Right wrist plain film · AP projection · pediatric patient (girl, age 10.3) · image 72.9 mm wide. 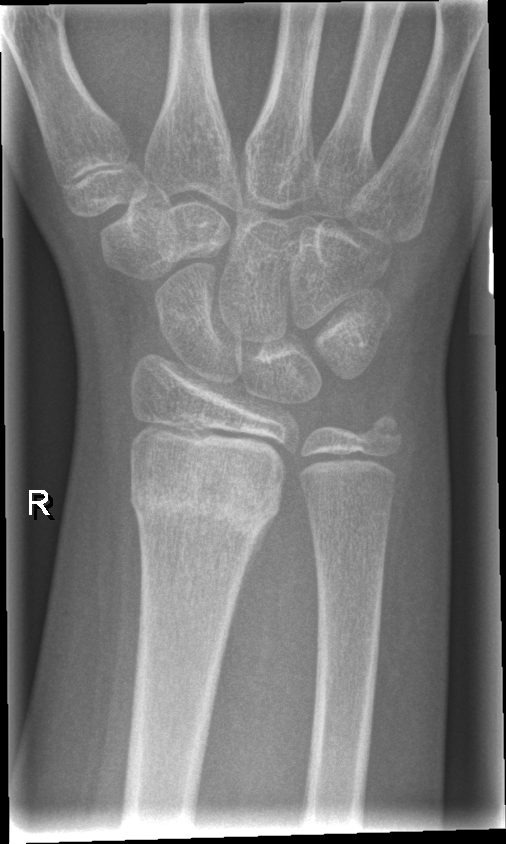

(coordinates are [x1, y1, x2, y2] in image pixels)
AO code = 23r-M/3.1; 23u-E/7
Fx = 125 461 284 539; 356 406 409 456
periosteal new bone = 1 @ 227 513 278 638